Lat view · R wrist X-ray 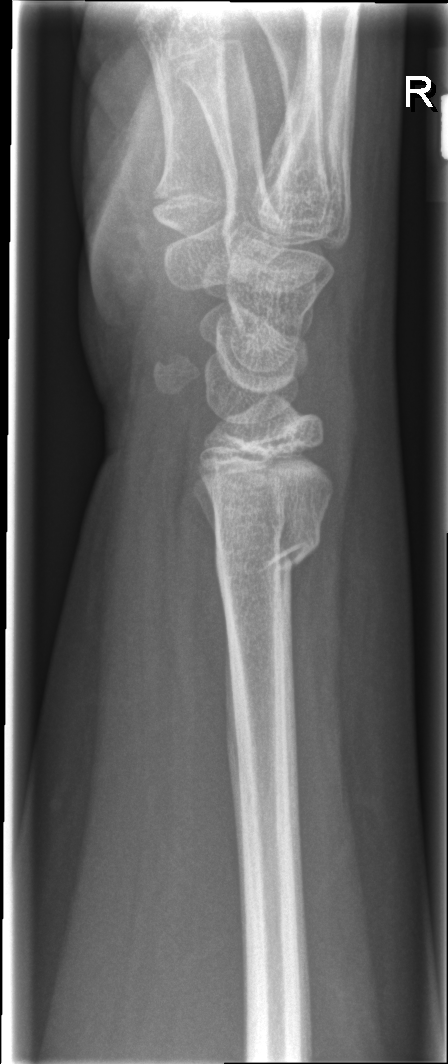
Findings: (pixel coordinates, top-left origin, xyxy) AO code 23r-M/2.1. Fracture: [x1=211, y1=516, x2=325, y2=590].